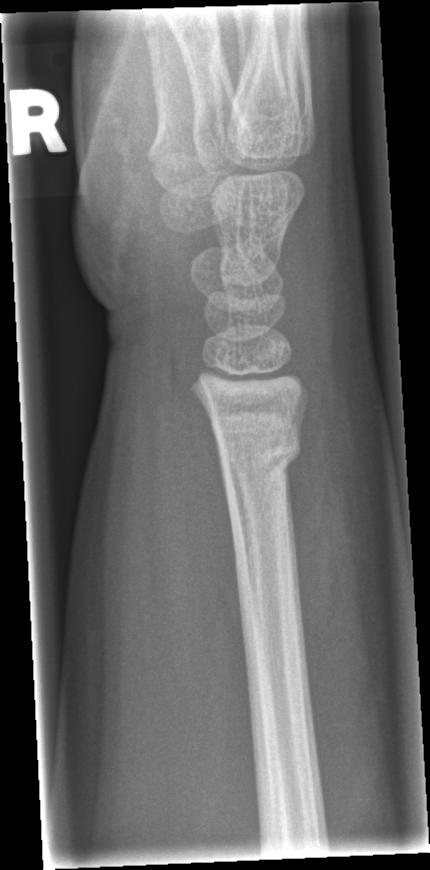 Lat view, Rt wrist XR, acquired on Siemens.
{"fracture": "(212, 422, 306, 480)"}